Lateral projection, Lt wrist X-ray, pediatric patient (boy, age 13.1), subsequent exam, in cast, image size 466x882

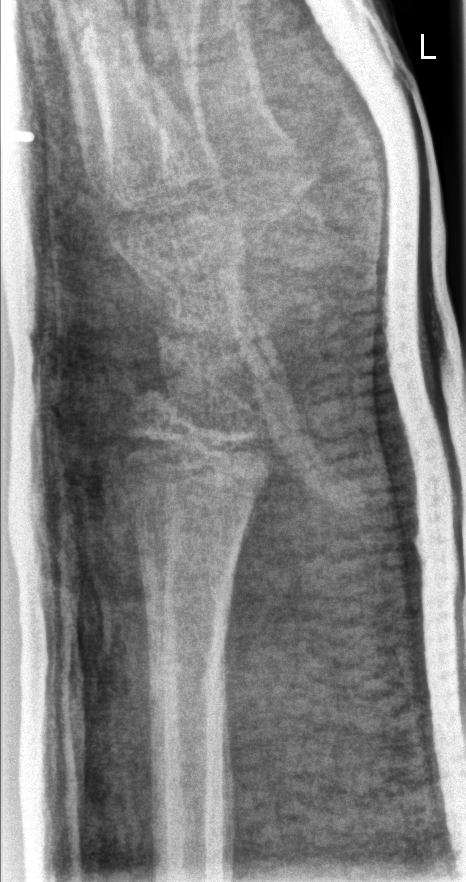

Findings: (boxes as x1,y1,x2,y2 (top-left / bottom-right, pixel units)) Fracture — (141, 636, 234, 722).